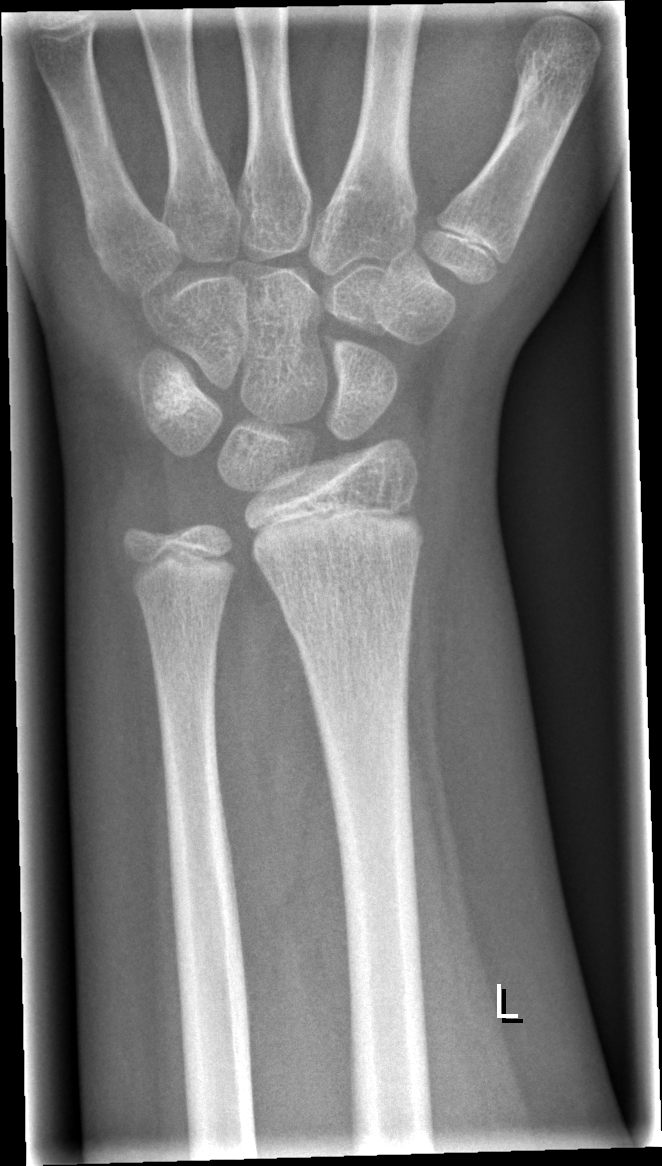
PA/AP projection, left wrist radiograph:
FINDINGS — (coordinates are [x1, y1, x2, y2] in image pixels) One fracture at 277 589 416 652.